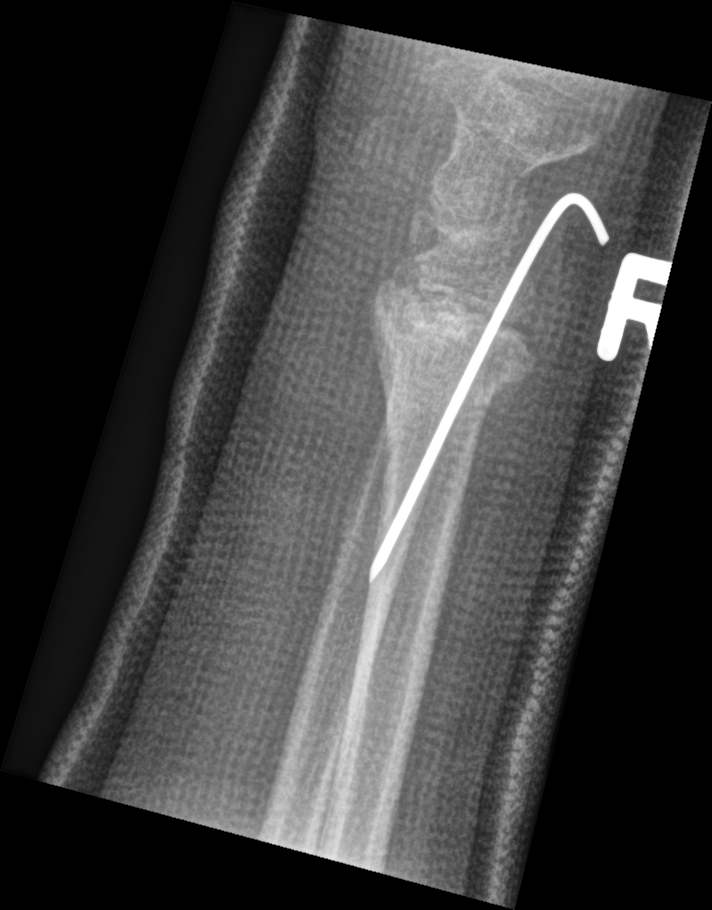

Right plain radiograph of the wrist · lat projection · girl, 14.7 yo · image 102.5 mm wide:
Q: Any fracture seen?
A: Fracture — [x1=366, y1=290, x2=540, y2=441]
Q: Locate any hardware.
A: Metallic implant: [x1=366, y1=177, x2=629, y2=581]